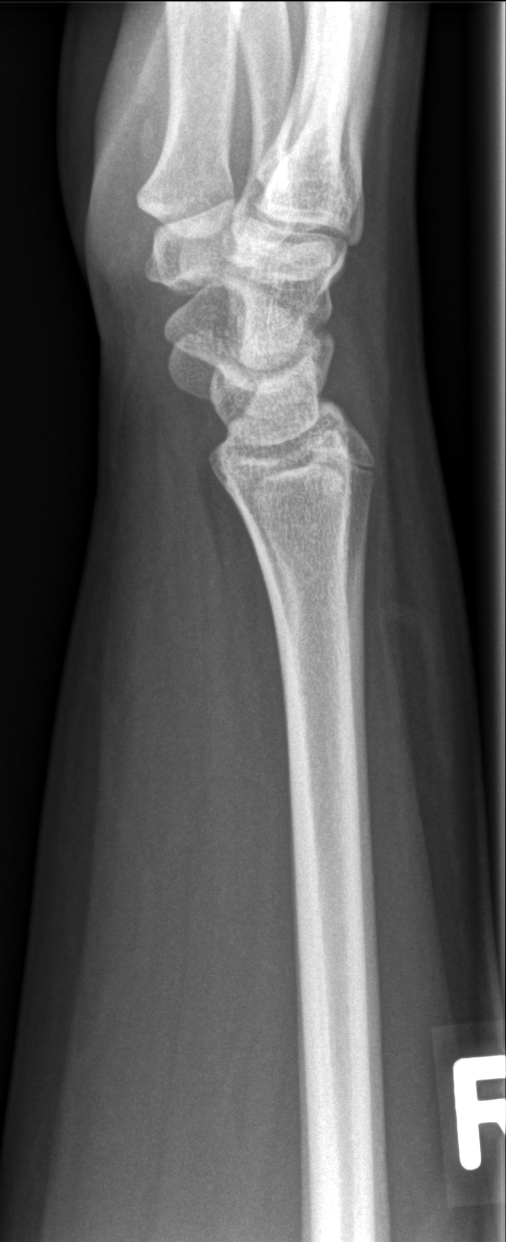
Right wrist XR | lateral view
fracture: none labeled